Left wrist radiograph · AP · 6y M · initial study · detector: Siemens
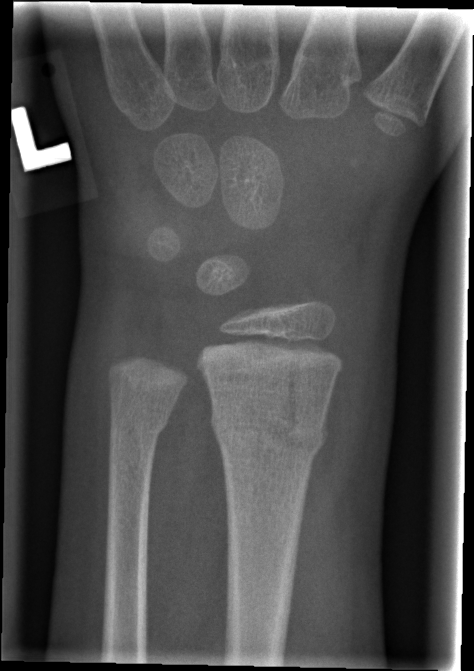

Q: What is the AO/OTA classification?
A: AO code 23-M/2.1
Q: Locate any fractures.
A: Fx: [207, 394, 329, 459] [106, 401, 177, 447]